PA/AP | L plain radiograph of the wrist | index exam. 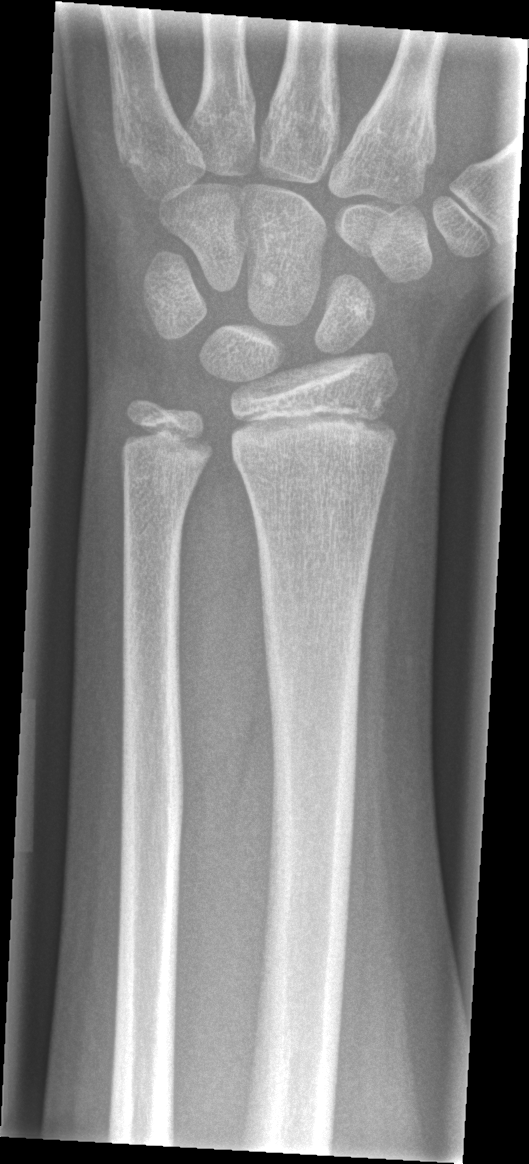

Findings: No Fx annotated.